L pediatric wrist radiograph, frontal view, pediatric patient (female, age 13.7):
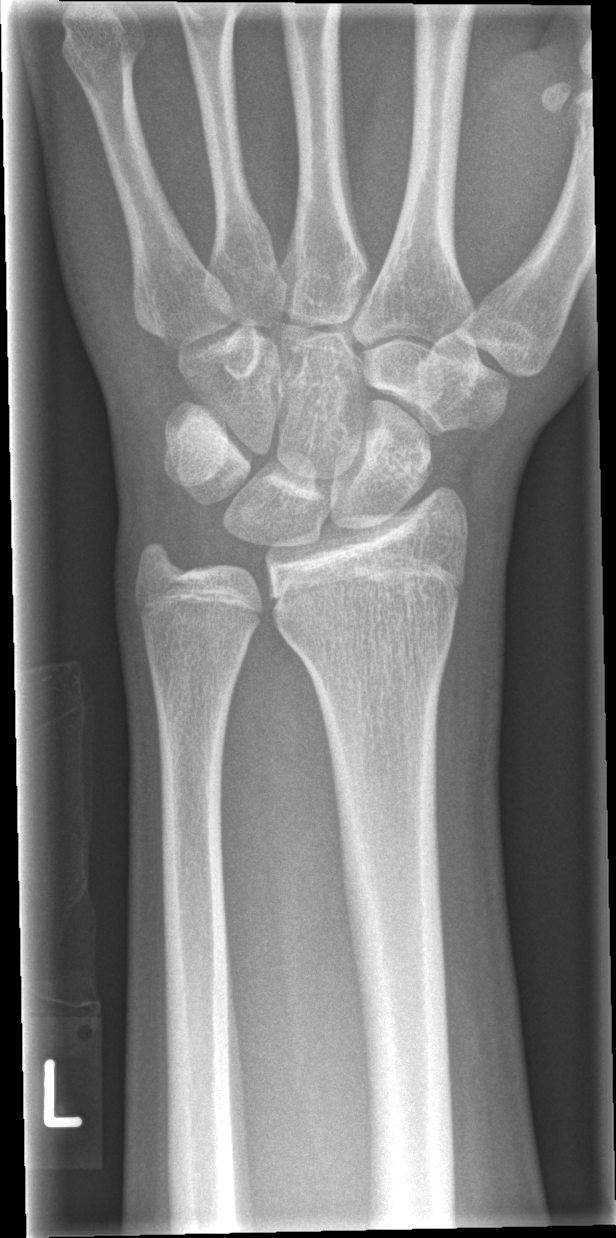

{
  "fracture": "none labeled"
}